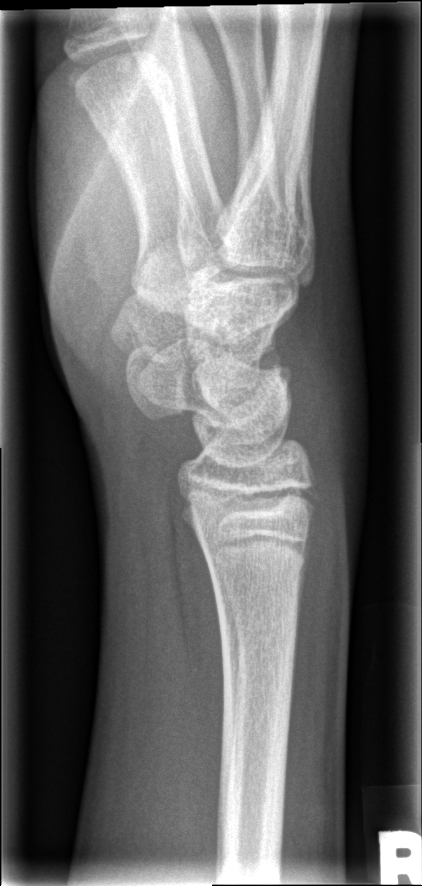 Rt wrist XR | lateral view | 60.8 mm image width —
No Fx annotated.